Left plain radiograph of the wrist; lateral

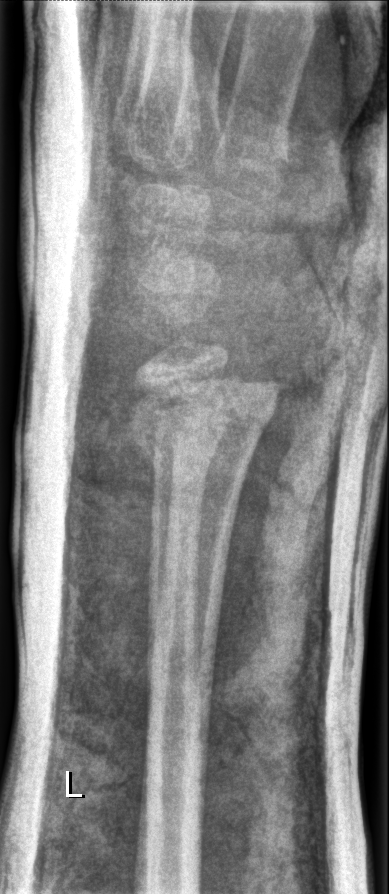
Coordinates are [x1, y1, x2, y2] in image pixels. Bone fracture identified at 126 362 284 463. AO code 23r-E/2.1; 23u-E/7.